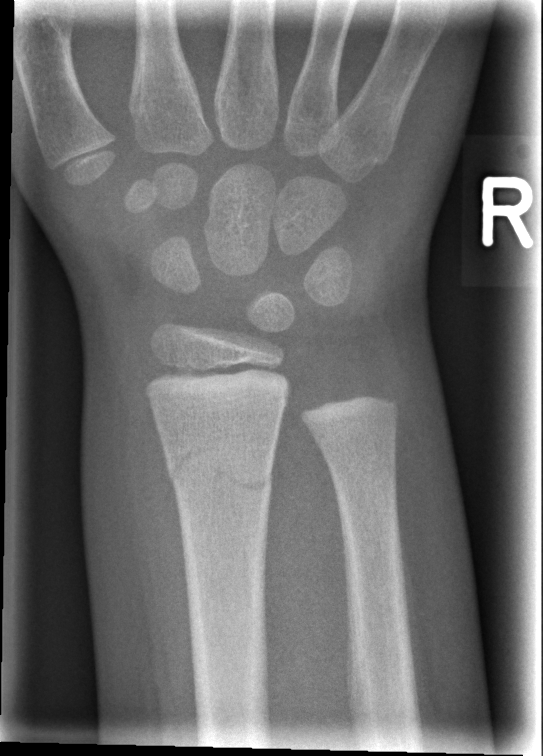

Rt pediatric wrist radiograph · PA view · index exam
• AO/OTA classification: 23r-M/3.1.
• Fracture — (left=162, top=436, right=279, bottom=503).